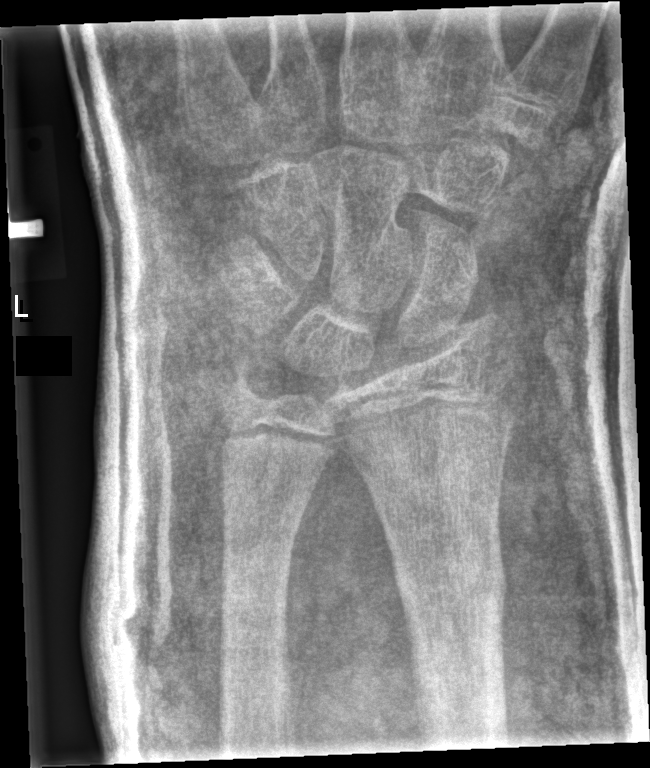 Left wrist X-ray, posteroanterior view, age 13.8 y, boy, cast present.
  fracture: 1 @ <387,548>-<511,623>